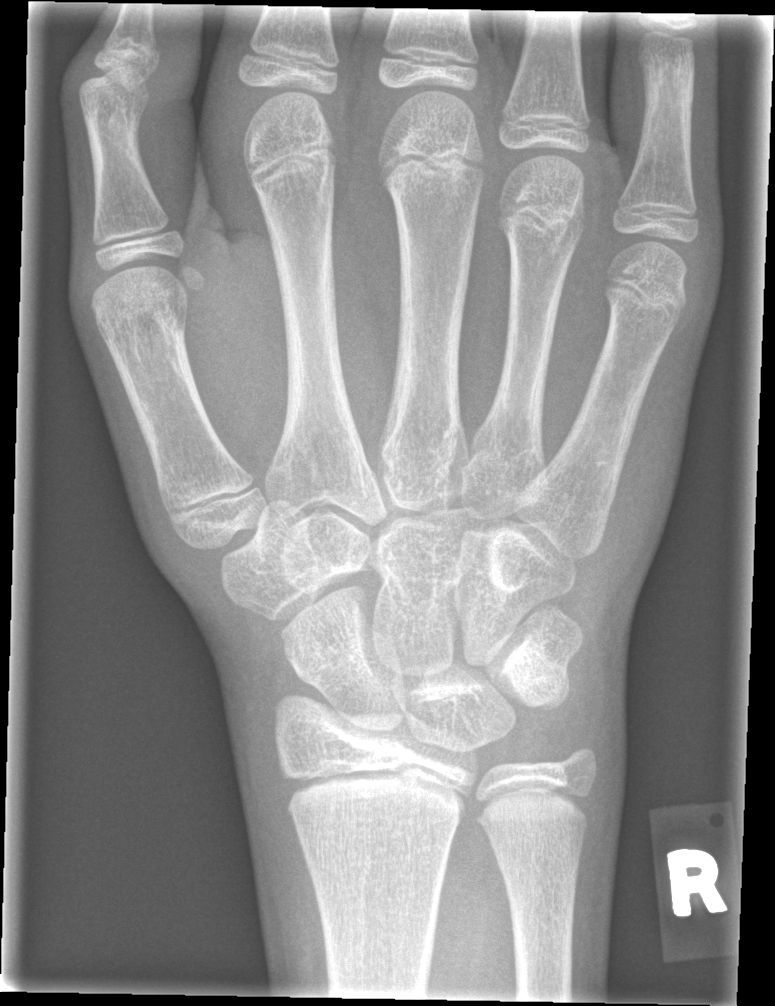
PA/AP view, right wrist radiograph, Siemens, 775 x 1006 px:
{
  "fracture": "none labeled"
}